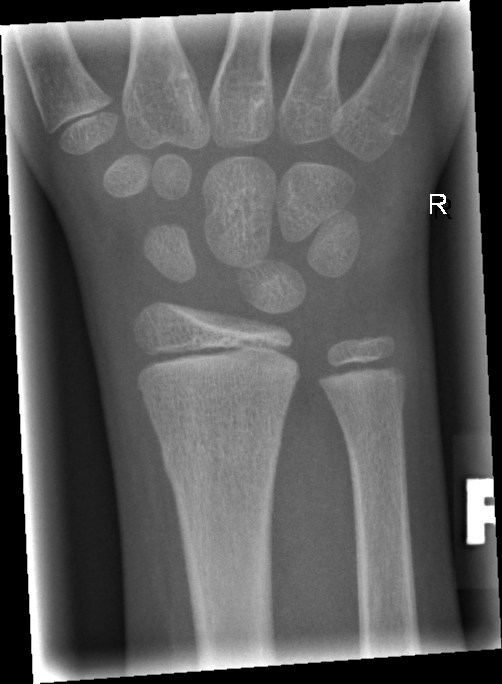
Rt pediatric wrist radiograph; posteroanterior —
Bone fracture: 1 @ (left=157, top=426, right=285, bottom=485)
AO code: 23r-M/2.1